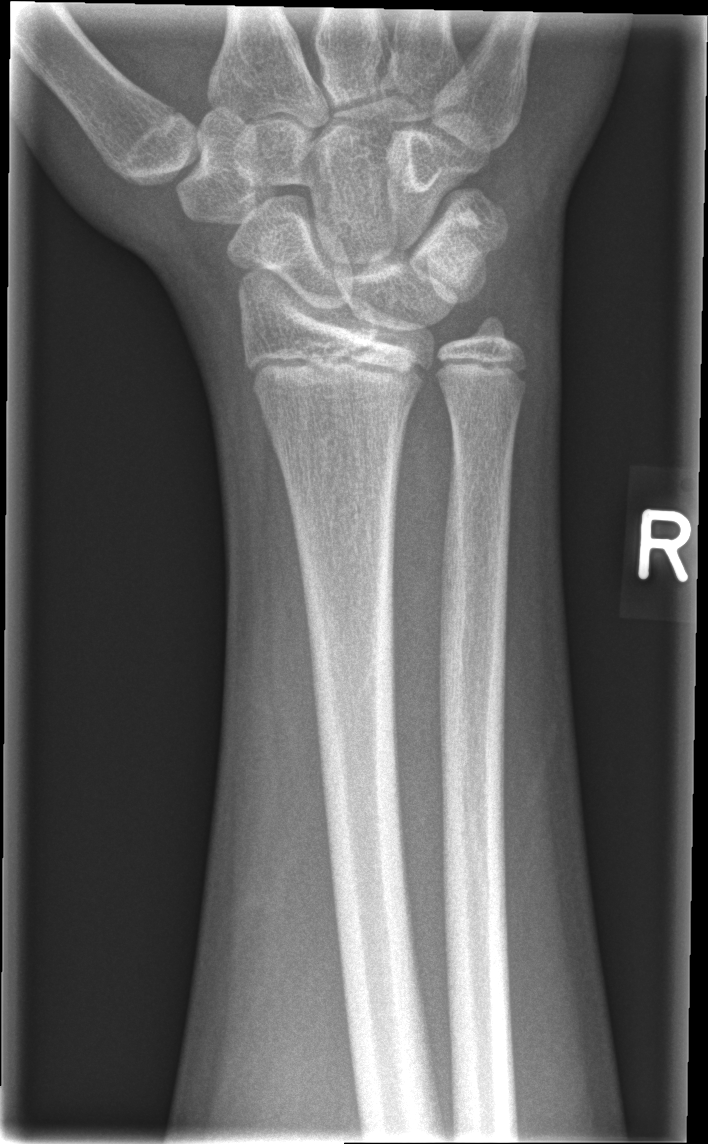
PA | Rt wrist radiograph | pediatric patient (female, age 13.3):
Q: Is there a fracture?
A: No fracture annotation